Frontal projection | L wrist radiograph | 78.5 mm image width: 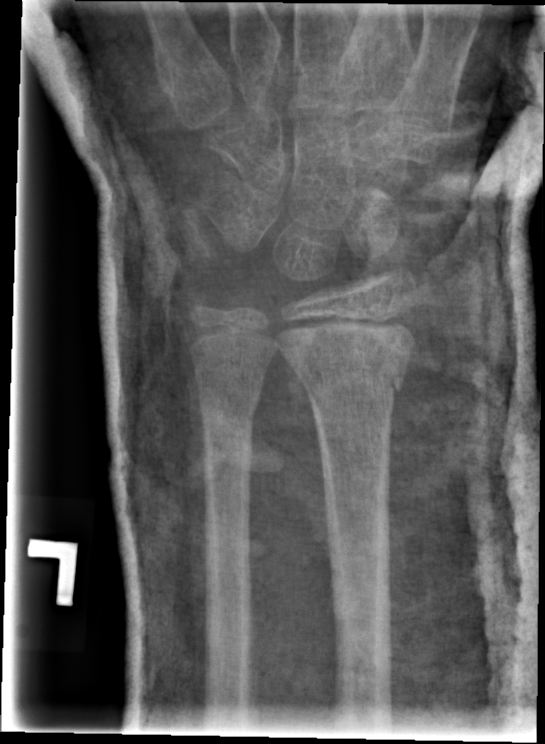
AO/OTA = 23r-M/3.1; 23u-M/2.1
bone fracture = 2 @ (292, 351, 408, 407) (194, 380, 263, 435)